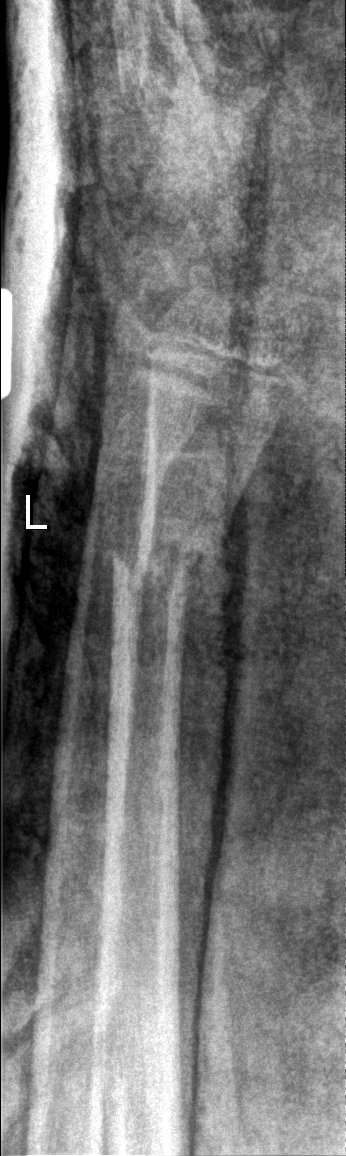
Left wrist plain film, lateral, 11.6-year-old boy, cast present, Siemens, image width 49.8 mm, 346 by 1156 pixels
Bounding boxes in image-pixel xyxy.
Fracture identified at [x1=108, y1=514, x2=228, y2=608] [x1=92, y1=424, x2=180, y2=481].